Posteroanterior projection · Lt wrist X-ray · age 13 y, boy · detector: Siemens

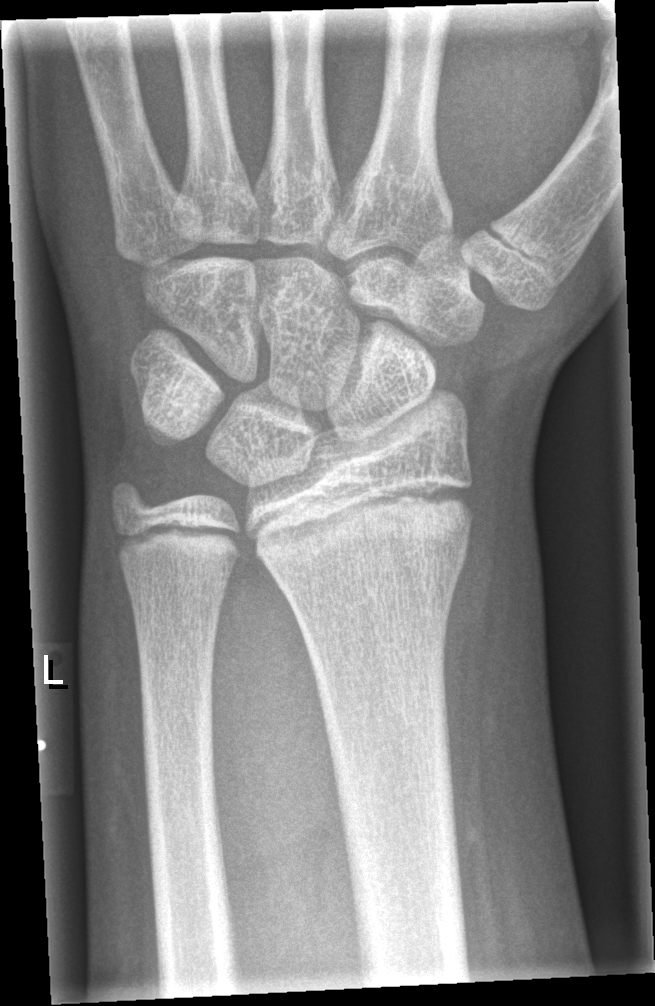
Q: Locate any fractures.
A: Fracture: none labeled